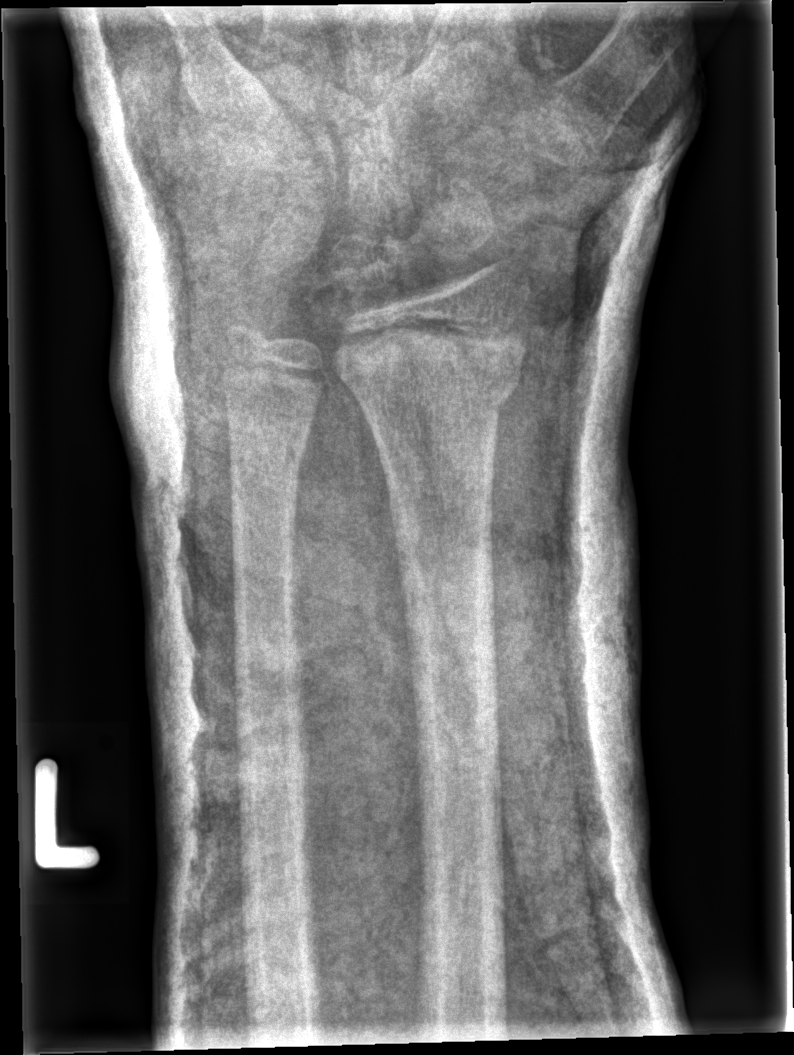

Left wrist X-ray | posteroanterior view | in cast | image width 114.3 mm —
* AO code 23r-E/2.1; 23u-M/2.1.
* Fracture: (330, 328, 529, 421).